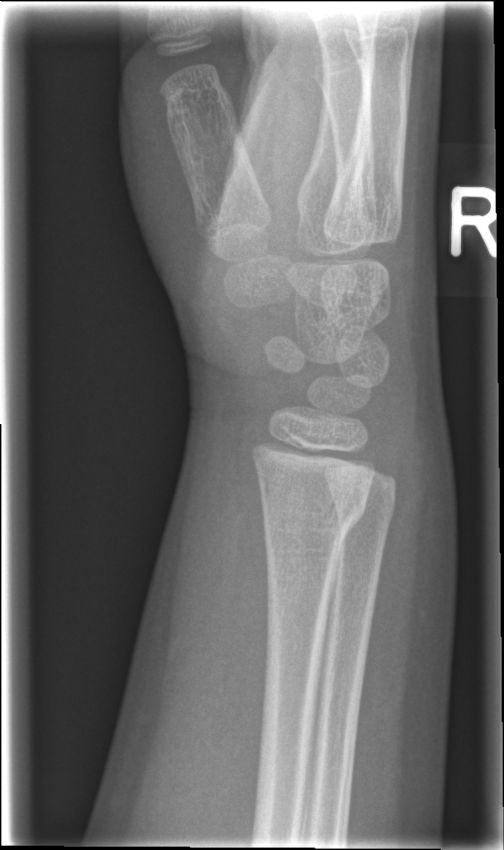

Right wrist X-ray | lateral | pediatric patient (girl, age 5.5)
AO code 23r-M/2.1. One fracture at (left=257, top=486, right=372, bottom=548).